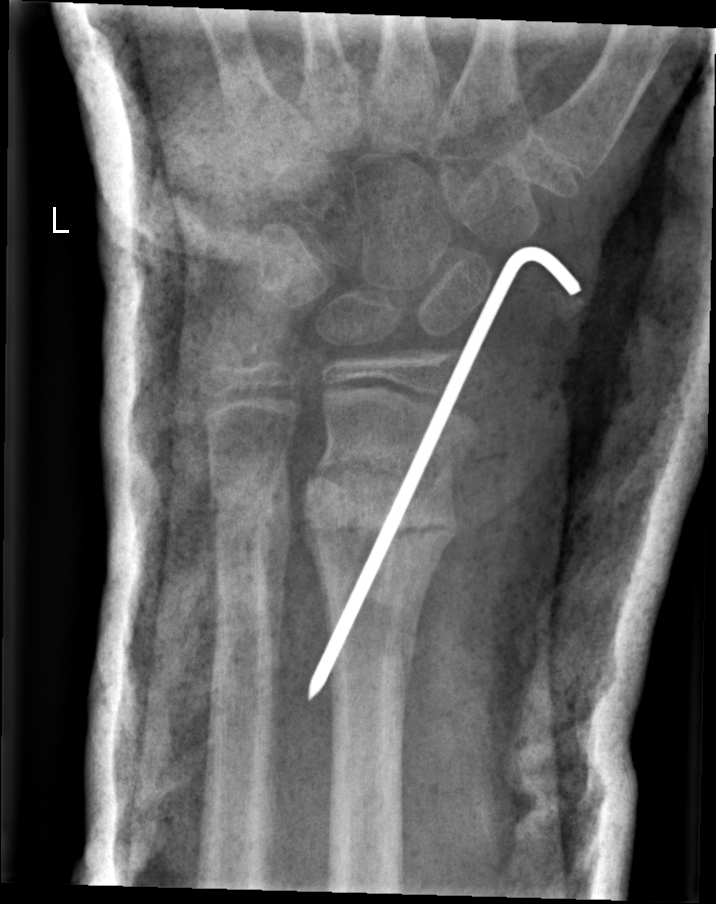
PA view; left wrist radiograph; 8y F; follow-up study; in cast; image 103.1 mm wide:
FINDINGS: (coordinates are [x1, y1, x2, y2] in image pixels) AO/OTA classification: 23-M/3.1; 23u-E/7. Metallic hardware: 307 245 584 705. Fx: 305 452 459 572 | 207 482 282 553.